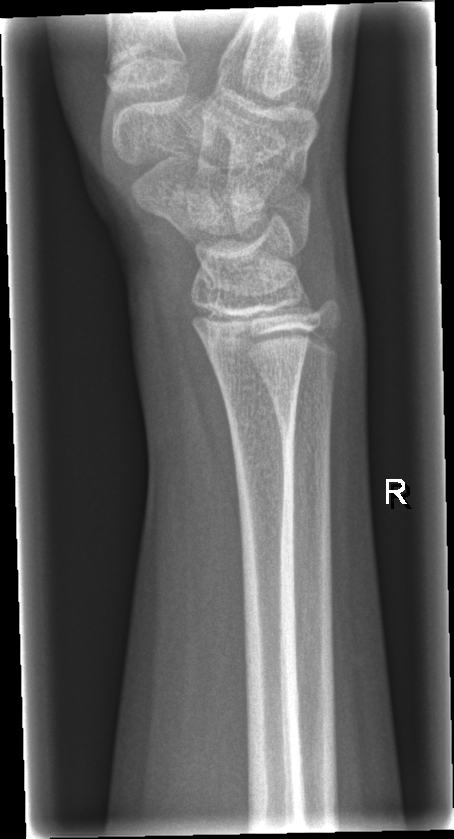 Rt wrist plain film | lat projection | 10.9y F | 454x839.
Fx = none labeled